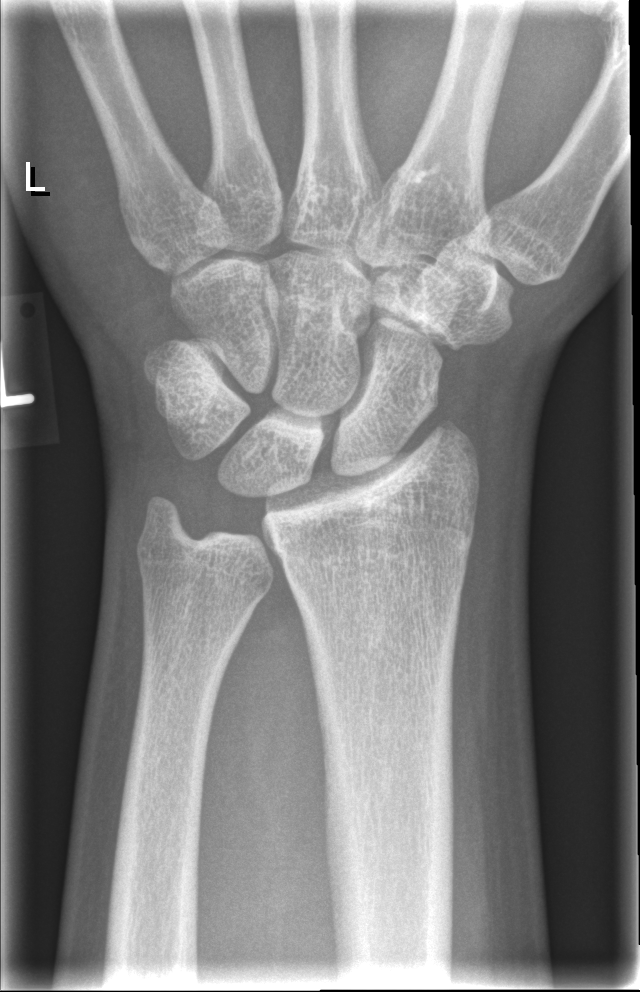

Posteroanterior · L wrist plain film · age 17.1 y, boy —
Q: Any fracture seen?
A: No Fx annotated